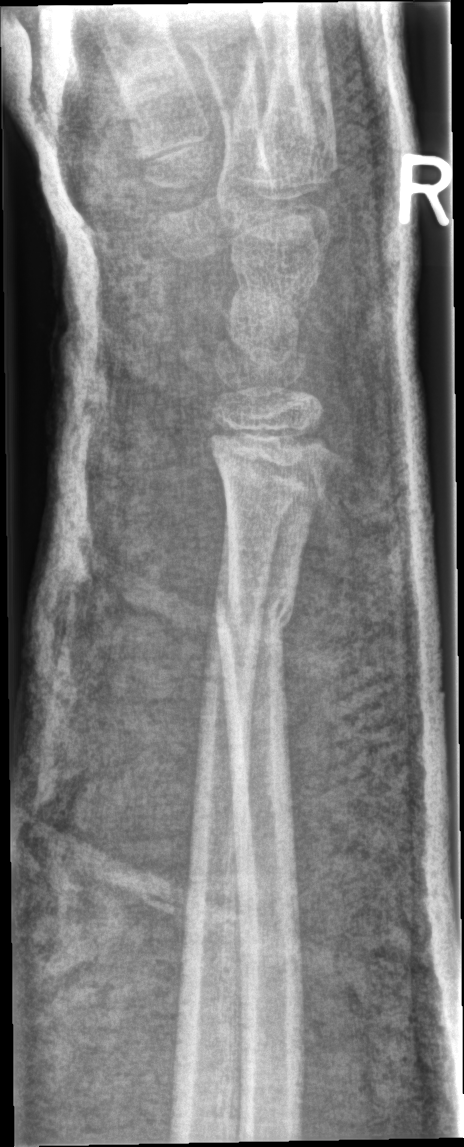

Lat · R pediatric wrist radiograph · detector: Siemens · 66.8 mm image width.
AO/OTA classification: 23r-M/3.1; 23u-M/2.1.
Bone fracture — 213 573 300 648.